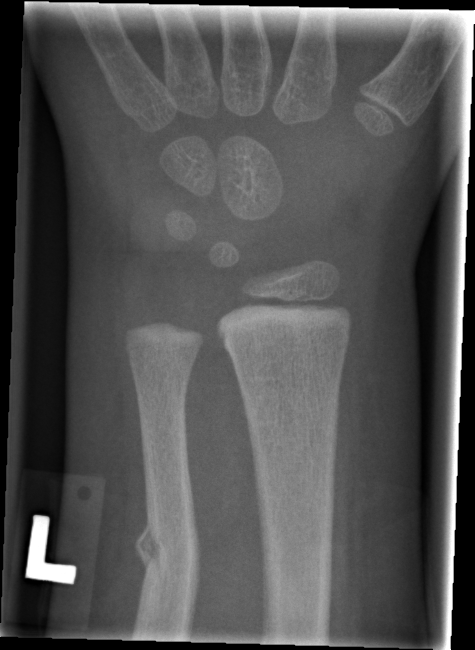 Lt pediatric wrist radiograph | posteroanterior projection | 4.6-year-old boy.
FINDINGS: Fractures — <132,515>-<202,622>, <259,588>-<334,637>. AO code 22-D/2.1.